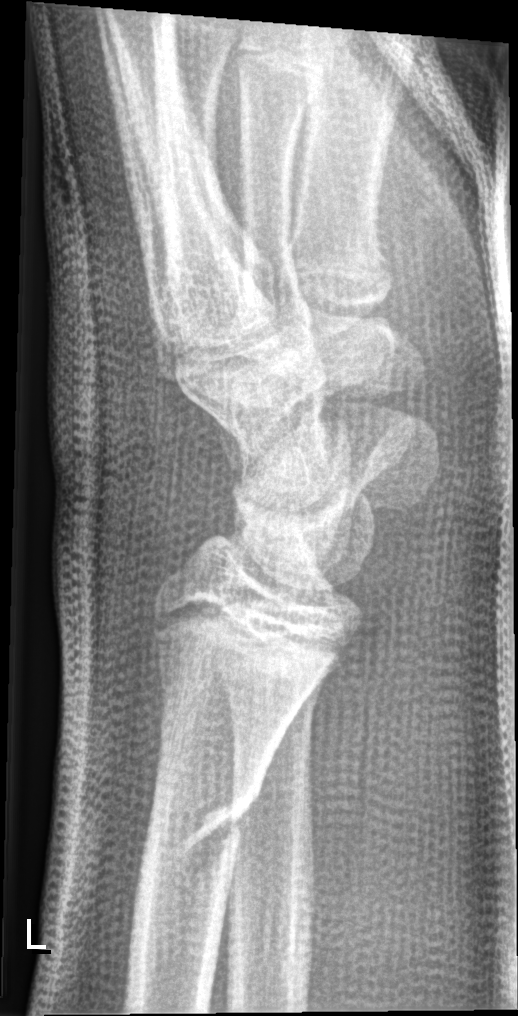
Lat projection · left wrist plain film · 12.9y M · follow-up · in cast · image width 74.6 mm.
One bone fracture at [132, 781, 261, 890].